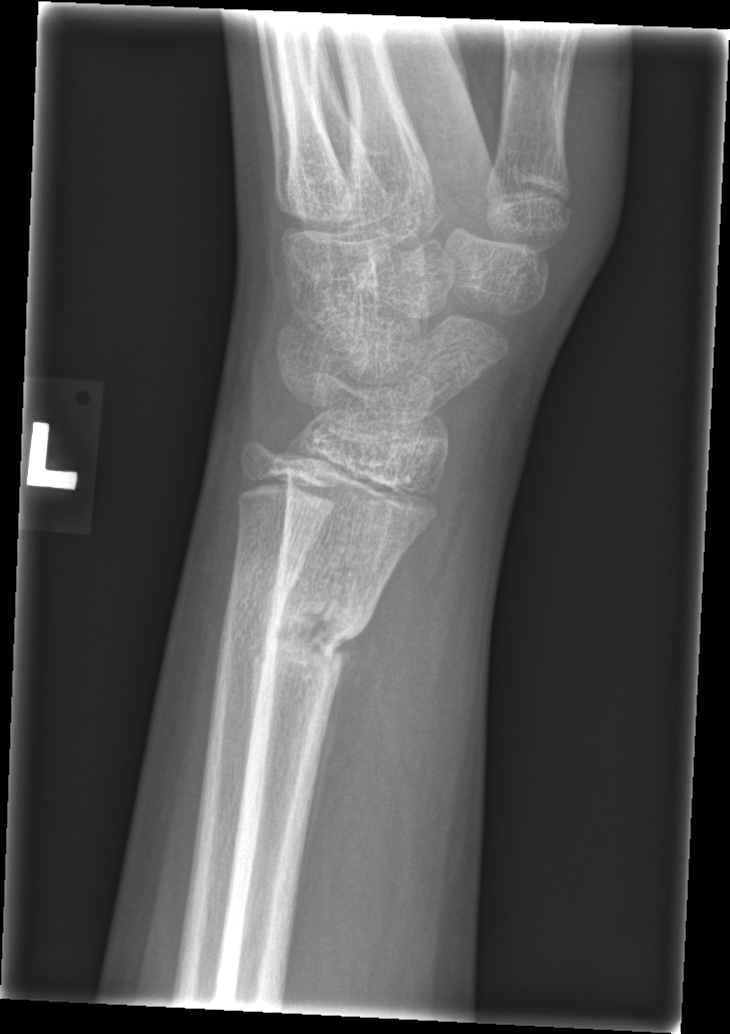
Lt wrist plain film · lat · subsequent exam · image width 105.1 mm —
• Periosteal thickening identified at [x1=277, y1=651, x2=359, y2=980].
• Reduced bone mineral density.
• AO code 23r-M/3.1; 23u-M/2.1.
• Fractures — [x1=254, y1=591, x2=375, y2=680], [x1=225, y1=556, x2=303, y2=608].